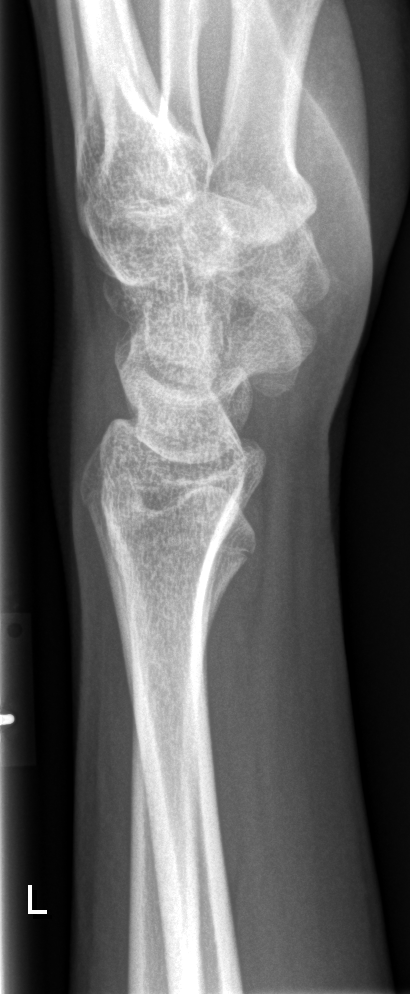
Lt wrist X-ray; lat view; age 17.5 y, boy; index exam; 410 x 994 px.
bone fracture: none labeled